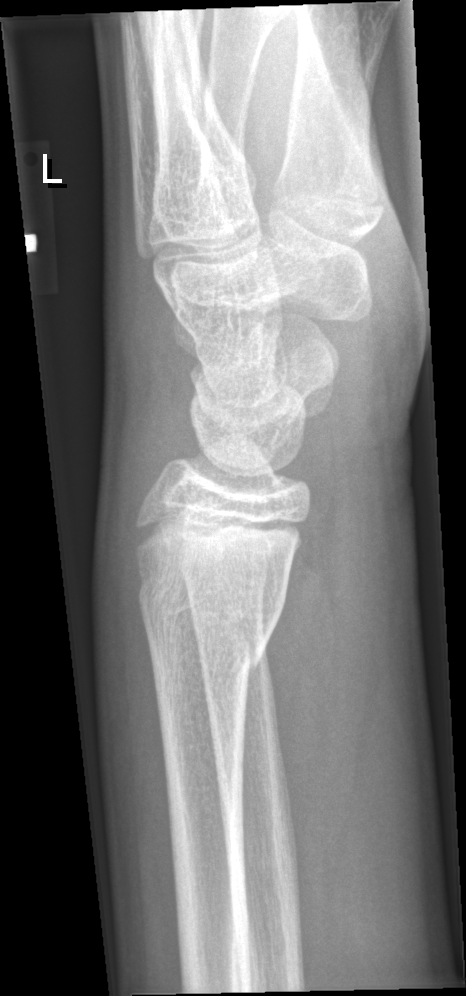

L wrist X-ray, lateral projection, 14.7-year-old male, 466 x 996 px.
Coordinates are [x1, y1, x2, y2] in image pixels. AO/OTA classification: 23r-M/3.1; 23u-E/7. Fracture identified at <130,564>-<290,689>. Positive pronator fat-pad sign: <259,455>-<367,922>.